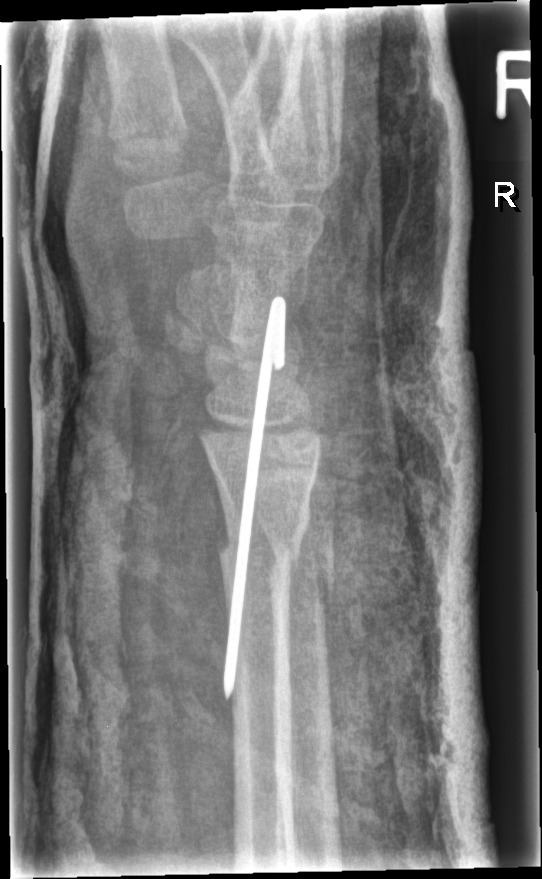

Rt wrist radiograph; lat projection; 8.3y F; cast present:
Metallic implant = 1 @ [x1=222, y1=297, x2=286, y2=702]
Bone fracture = [x1=215, y1=498, x2=313, y2=576]; [x1=264, y1=547, x2=339, y2=606]